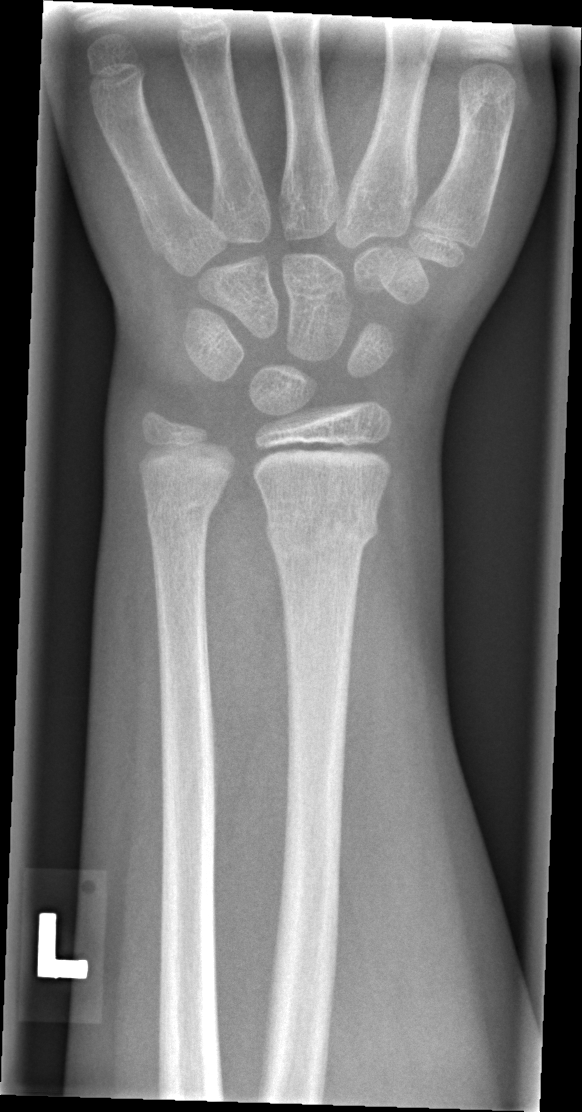

PA view, left pediatric wrist radiograph, 8.1-year-old female, presentation radiograph
AO/OTA classification: 23-M/2.1.
Bone fractures — <262,500>-<382,559> <142,489>-<222,532>.